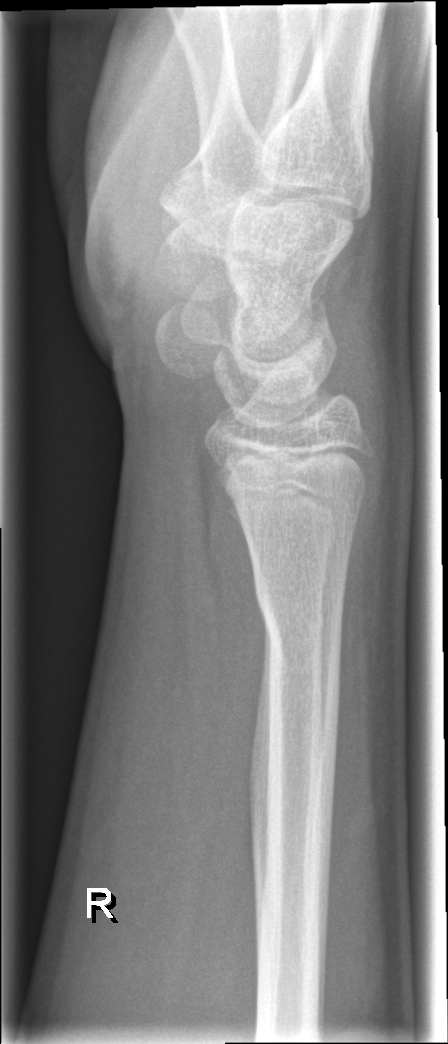

Rt wrist radiograph · lat view · acquired on Siemens —
Bone fracture = 1 @ (248, 559, 351, 659)
AO code = 23r-M/2.1